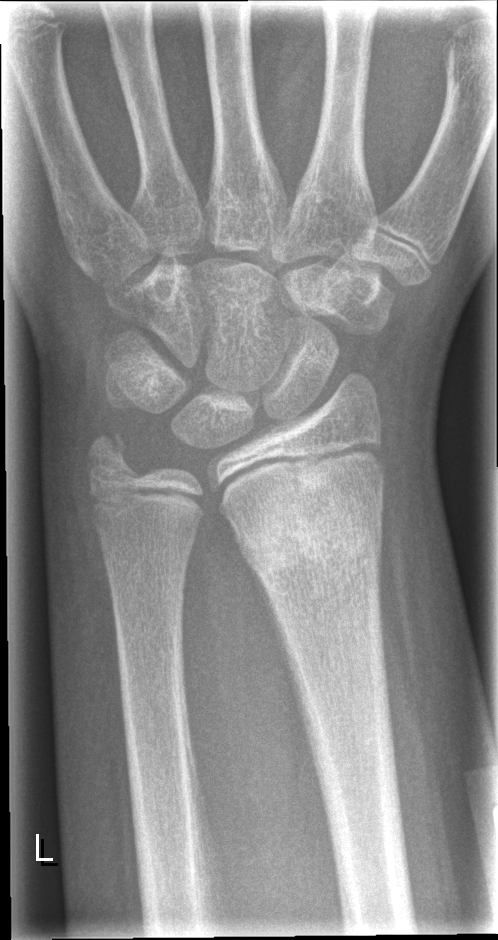 L pediatric wrist radiograph · AP projection · age 10.9 y, female —
{"fracture": "bbox(228, 498, 386, 595); bbox(84, 426, 144, 488)", "ao": "23r-M/3.1; 23u-E/7"}